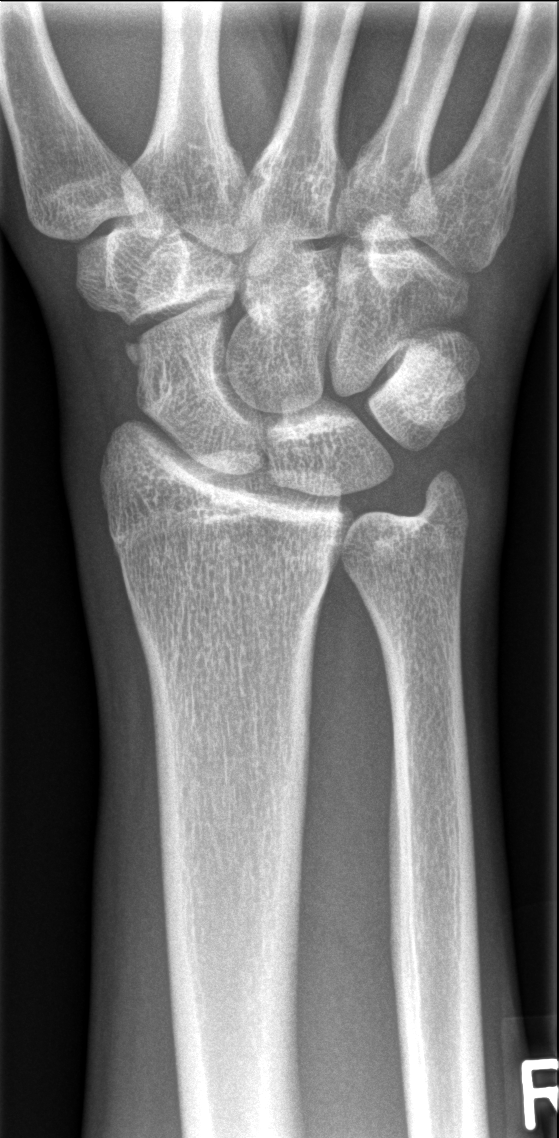 R wrist radiograph | posteroanterior projection | boy, 18.6 yo | follow-up study | findings marked uncertain by the reading radiologist | detector: Siemens —
{"boneanomaly": "1 @ bbox(112, 313, 173, 418)", "osteopenia": "present", "fracture": "none labeled"}